Lateral projection, right wrist XR, female, 11.4 yo, initial study, 404x766.

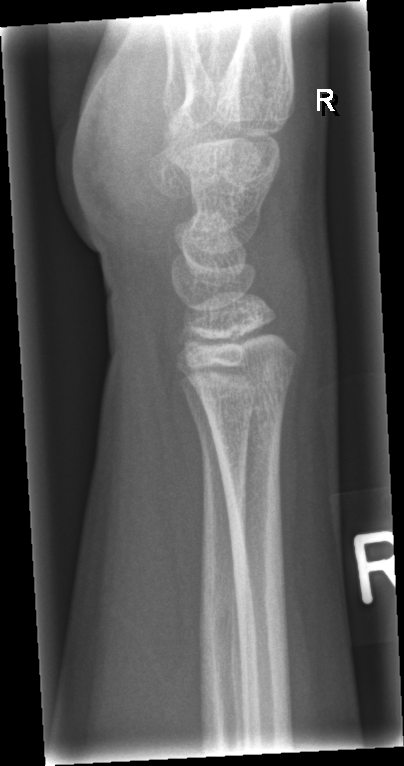

  fracture: none labeled